Lateral projection · left wrist plain film · girl, 12 yo · initial study · detector: Siemens:

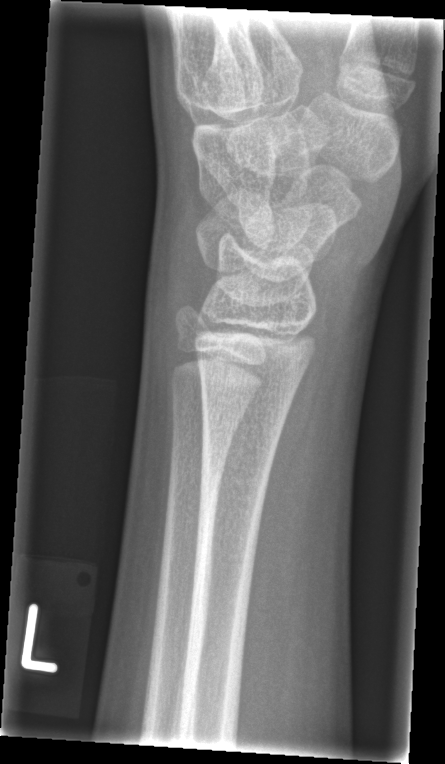 * Fx: none.